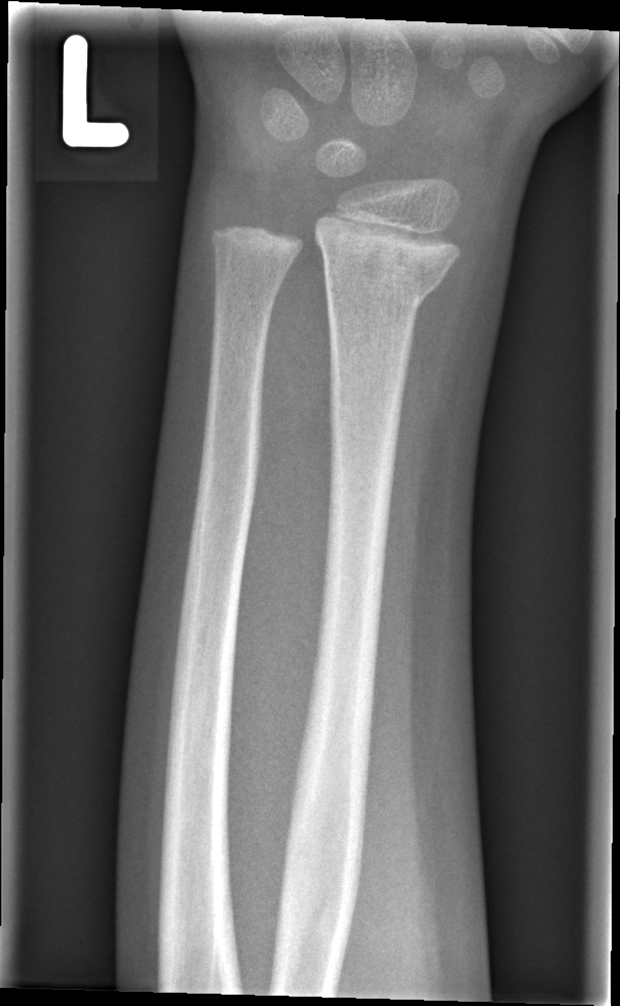 Left wrist pediatric wrist radiograph; frontal view; pediatric patient (male, age 4.6); image size 620x1006 —
(bounding boxes in image-pixel xyxy)
AO/OTA: 23r-M/2.1
Bone fracture: bbox(315, 233, 451, 317)